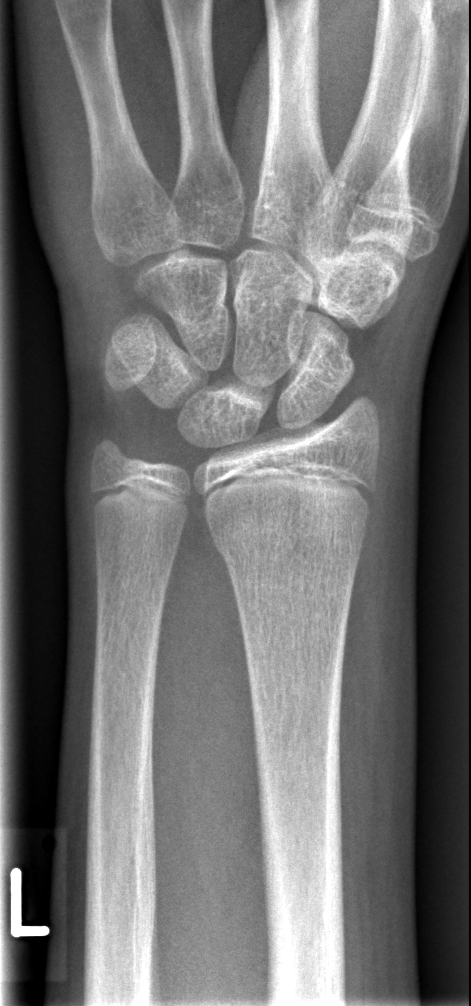

Frontal view · left wrist XR · 13.2-year-old girl · detector: Siemens · 471 x 1006 px:
Bone fracture: 1 @ 211 512 371 563
AO/OTA: 23r-M/2.1